Lateral view, Lt pediatric wrist radiograph, cast present — 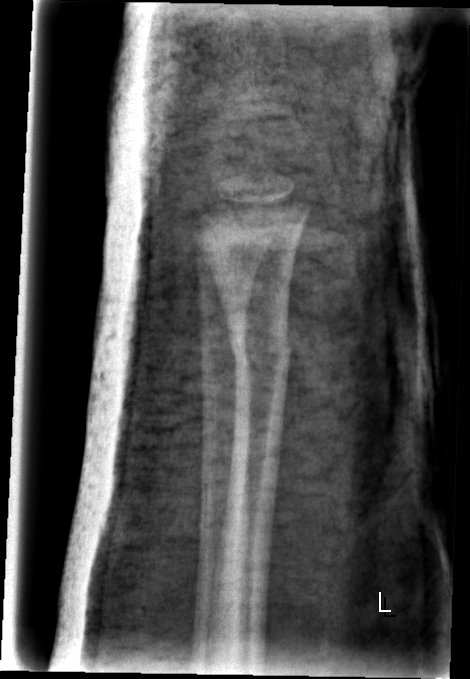

Bounding boxes in image-pixel xyxy.
AO/OTA classification: 23r-M/3.1.
Bone fracture — (225, 321, 296, 385).